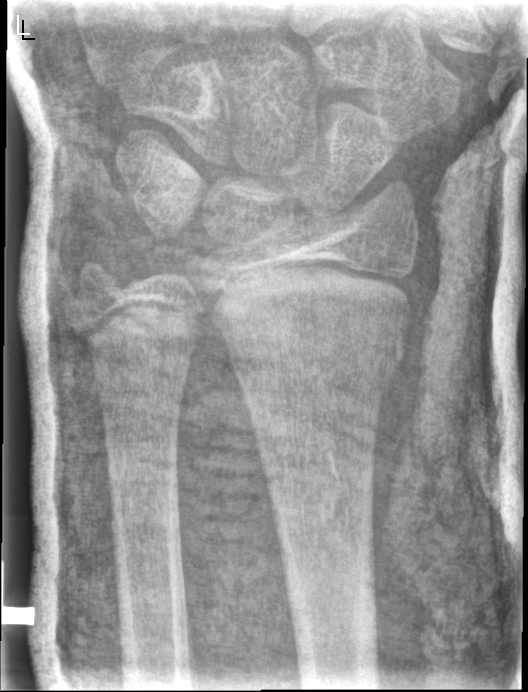
Lt pediatric wrist radiograph, posteroanterior view, pediatric patient (male, age 13.1), follow-up study, imaged through cast, 76.0 mm image width, 528 by 692 pixels:
- AO/OTA classification: 23r-M/3.1.
- One fracture at 226 330 405 398.